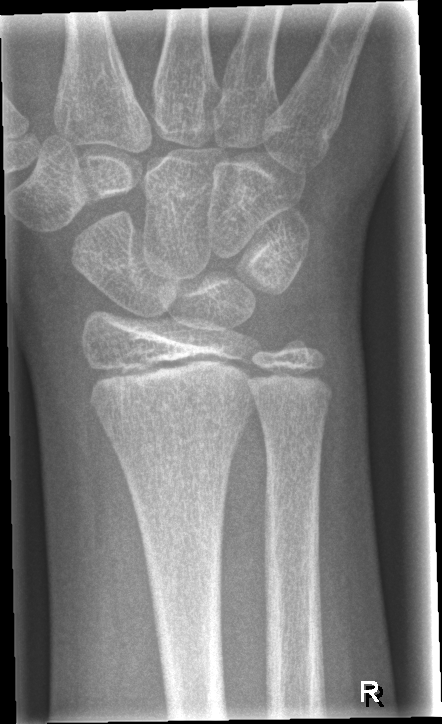
Posteroanterior view | right plain radiograph of the wrist:
FINDINGS: AO/OTA classification: 23r-M/2.1. Fx: present but not clearly seen in this view.